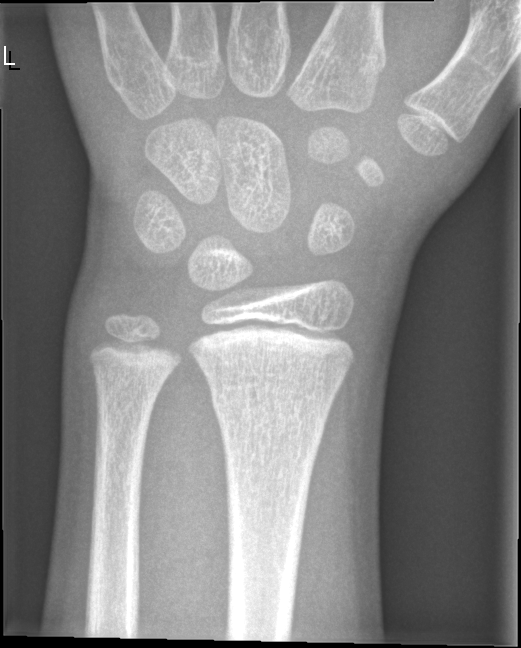

PA/AP projection | Lt wrist plain film —
Bone fracture identified at bbox(208, 385, 331, 448).
AO code 23r-M/2.1.